Right wrist X-ray, lat view, male, 13.3 yo. 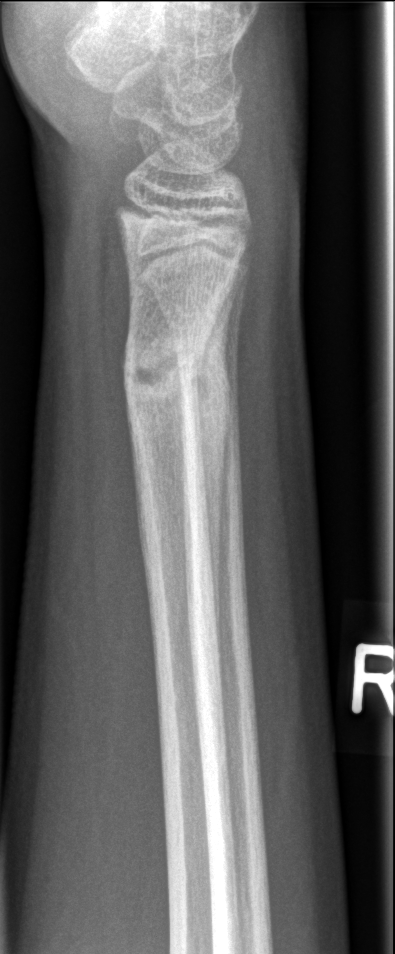 * Coordinates are [x1, y1, x2, y2] in image pixels.
* Osteopenic.
* Periosteal thickening: (left=197, top=253, right=244, bottom=669).
* Fx: (left=120, top=326, right=212, bottom=394).